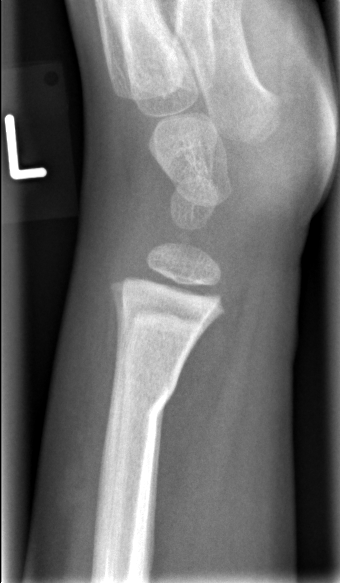 L wrist X-ray, lateral view, boy, 4.9 yo, detector: Siemens —
AO/OTA: 23-M/2.1
Fracture: (108, 366, 179, 441)